Right wrist XR; lateral view; boy, 7.1 yo. 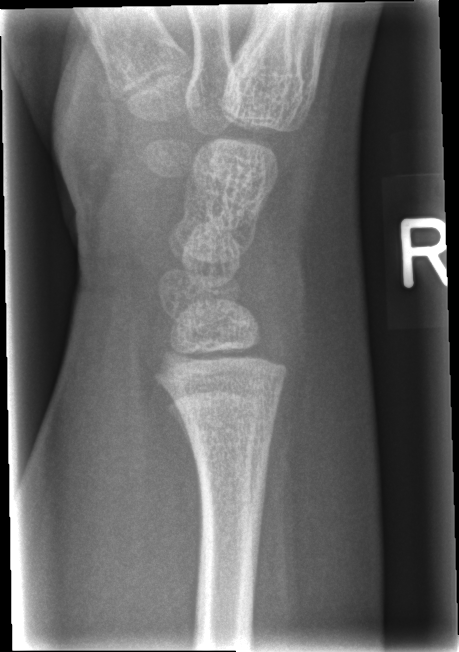
Findings: No fracture bounding box.